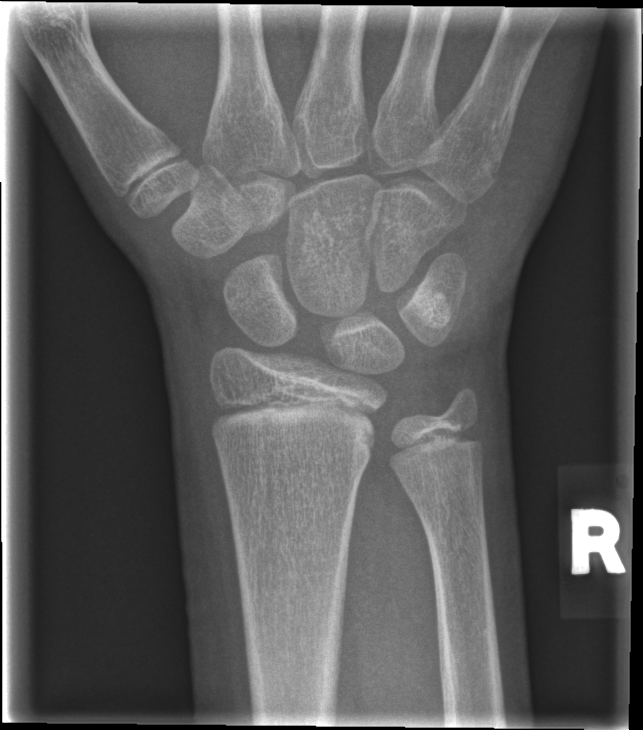 R wrist plain film · PA/AP view · pediatric patient (girl, age 10) · index exam · detector: Siemens.
Fx = none labeled